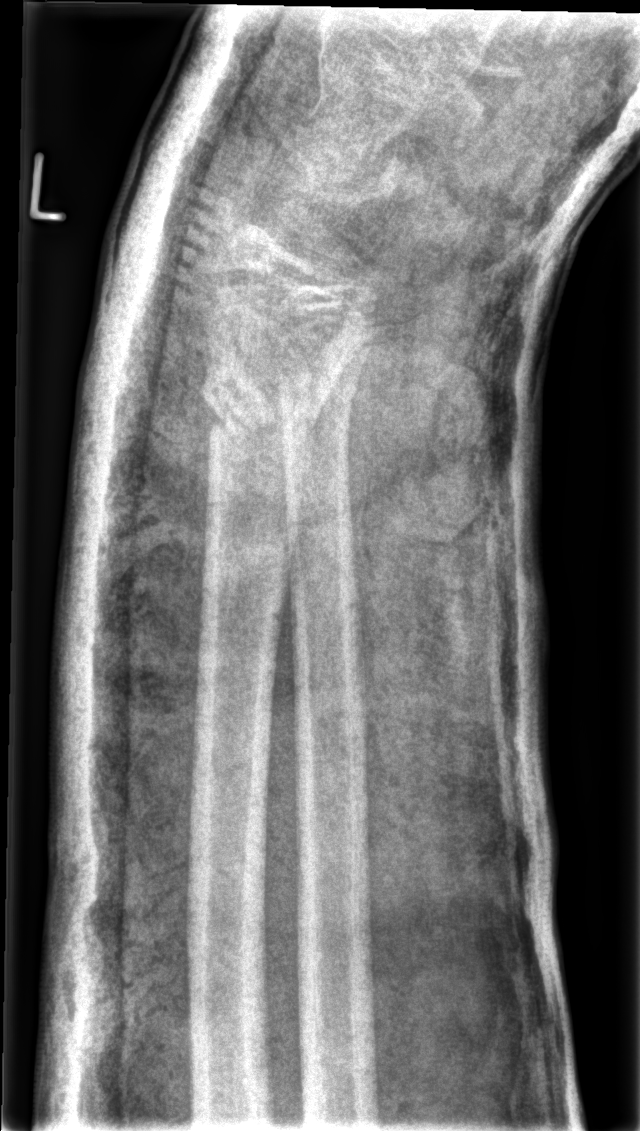

Lateral | left wrist pediatric wrist radiograph | male, 11.9 yo —
Findings: (coordinates are [x1, y1, x2, y2] in image pixels) Fracture: (198, 351, 321, 464).